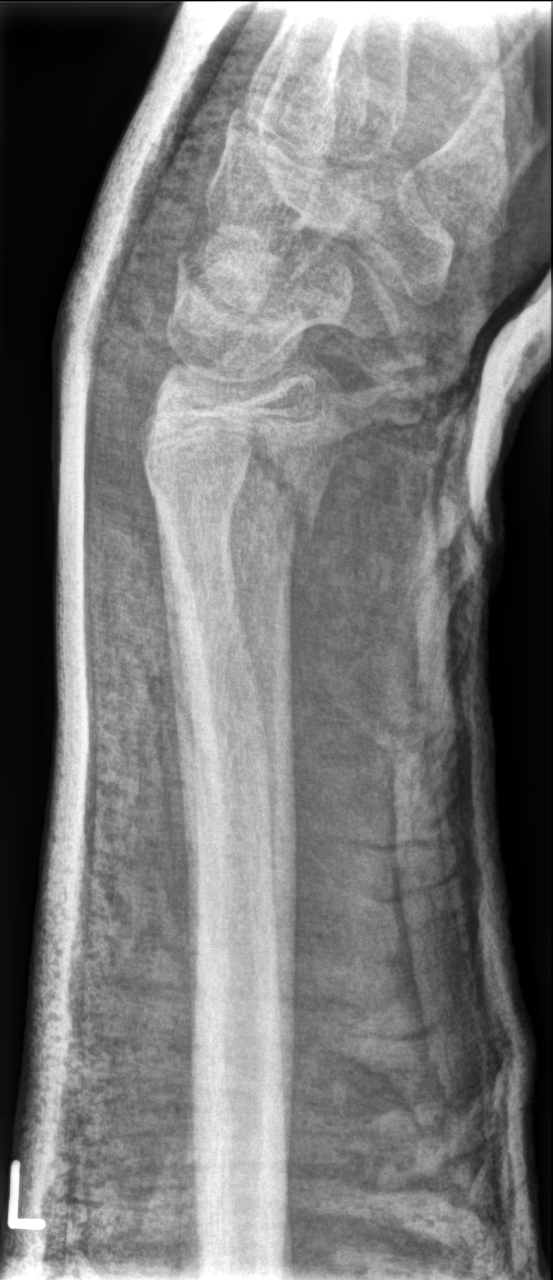
Lt wrist X-ray, lat projection, 16.7-year-old male, subsequent exam, cast present.
* Boxes as x1,y1,x2,y2 (top-left / bottom-right, pixel units).
* AO/OTA classification: 23r-M/3.1; 23u-E/7.
* Fx: (137, 409, 348, 546).